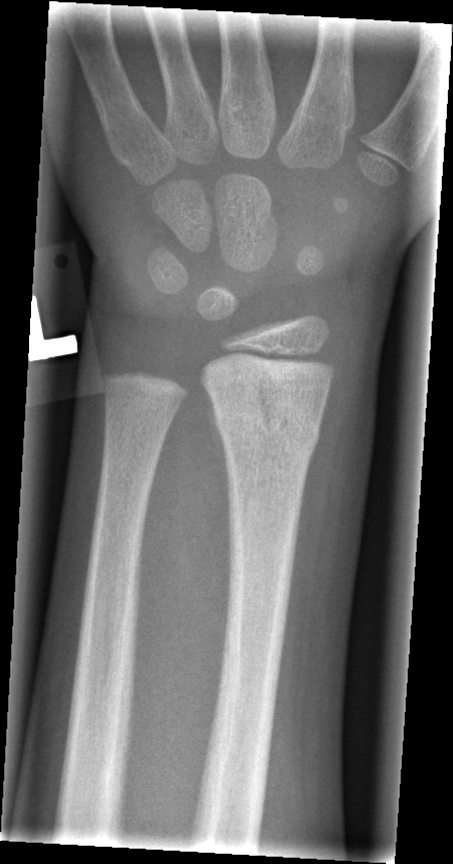 Left pediatric wrist radiograph · AP view:
(pixel coordinates, top-left origin, xyxy)
bone fracture = (208, 389, 328, 457)